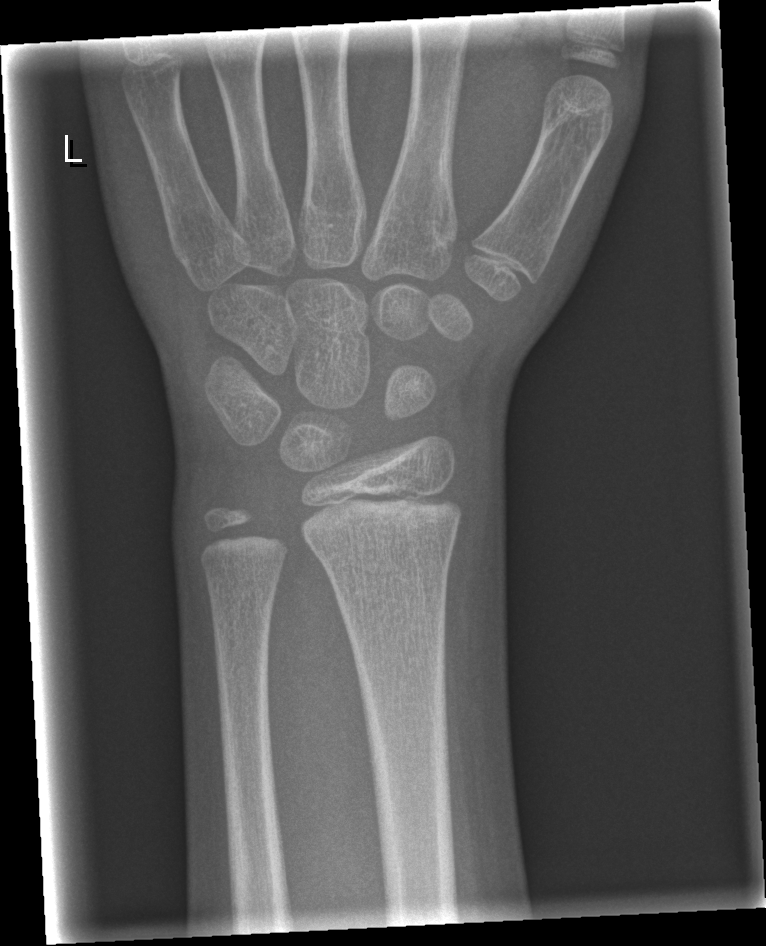

Frontal view; left wrist X-ray; pediatric patient (boy, age 9.1); detector: Siemens —
bone fracture = <304,508>-<463,570>
AO/OTA = 23r-M/2.1